Left wrist X-ray; frontal; age 13.3 y, male; presentation radiograph; 84.8 mm image width —
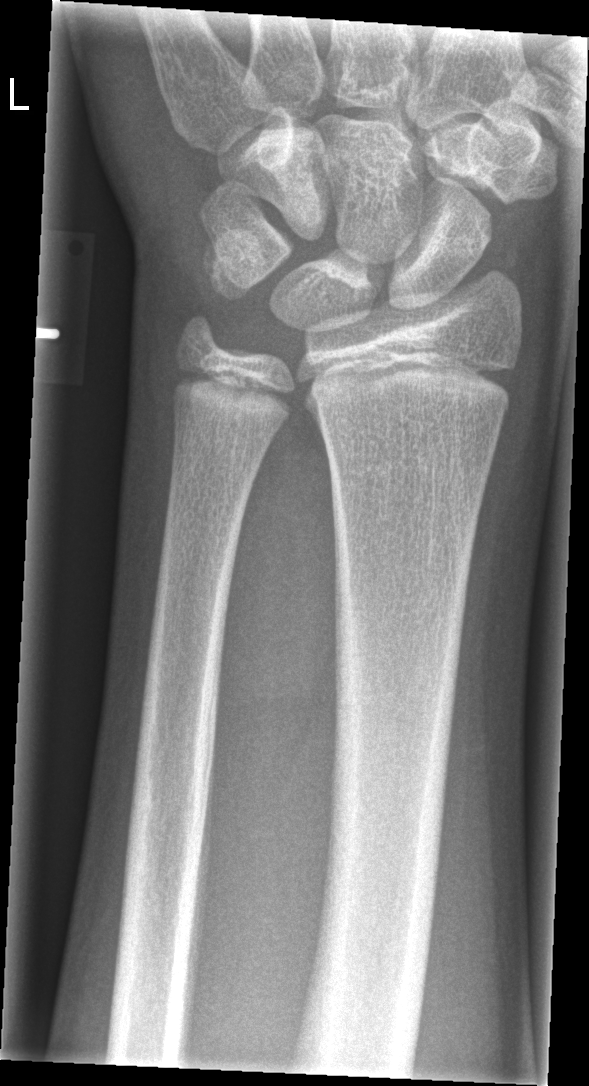 Fx = none labeled